Rt pediatric wrist radiograph · posteroanterior view · 15.2y M: 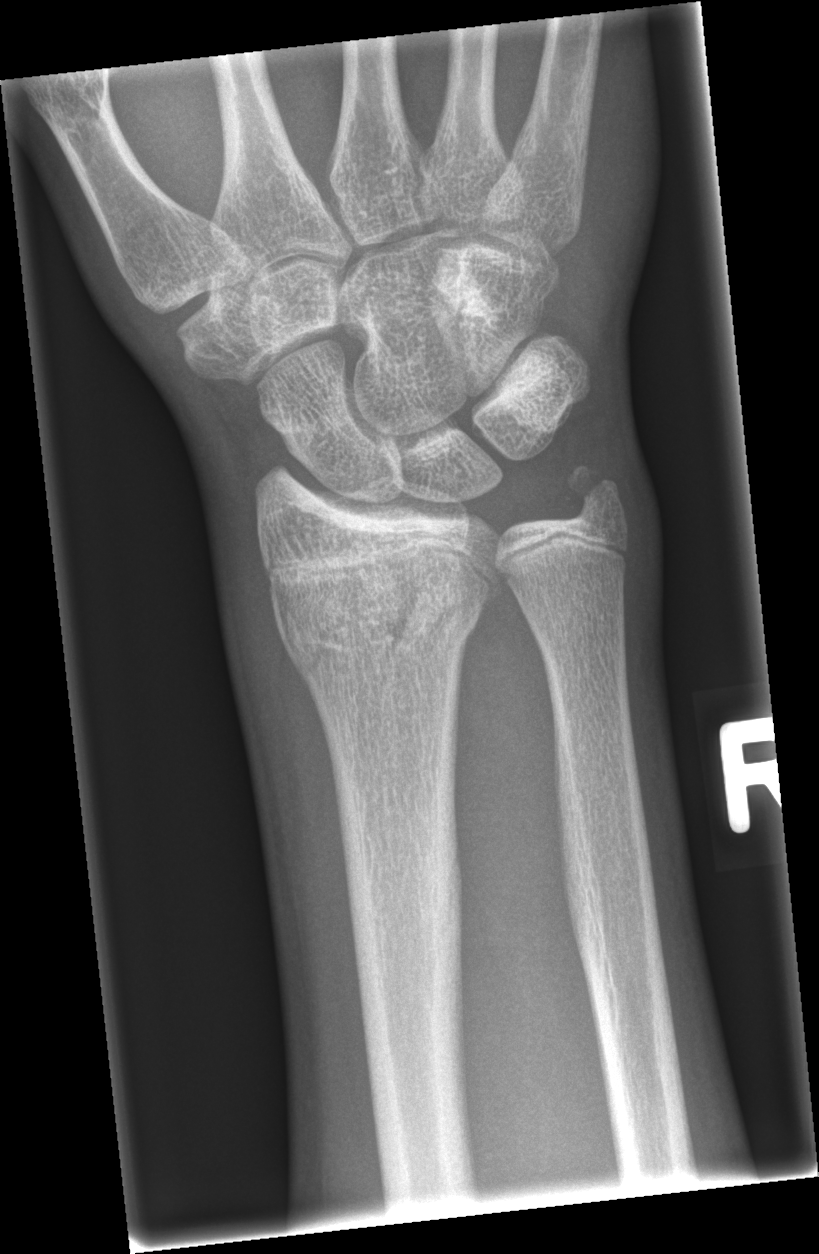 fracture = [x1=269, y1=559, x2=490, y2=683], [x1=554, y1=455, x2=630, y2=534]